PA/AP view; left wrist radiograph; 13.3-year-old boy; subsequent exam; imaged through cast; 110.6 mm image width:

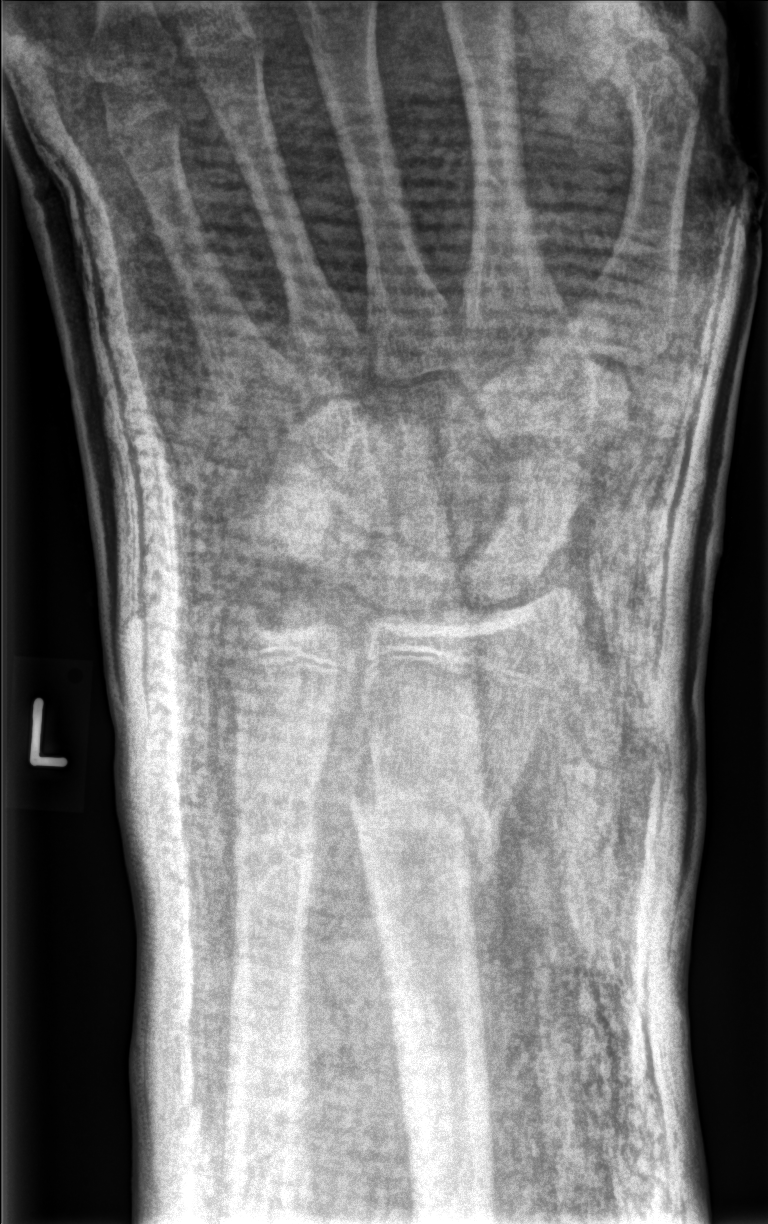
Q: Fracture present?
A: Bone fracture identified at bbox(344, 758, 501, 915)
Q: What is the AO/OTA classification?
A: Fracture classified AO/OTA 23-M/3.1; 23u-E/7